PA view; Rt wrist radiograph; 16.3y F. 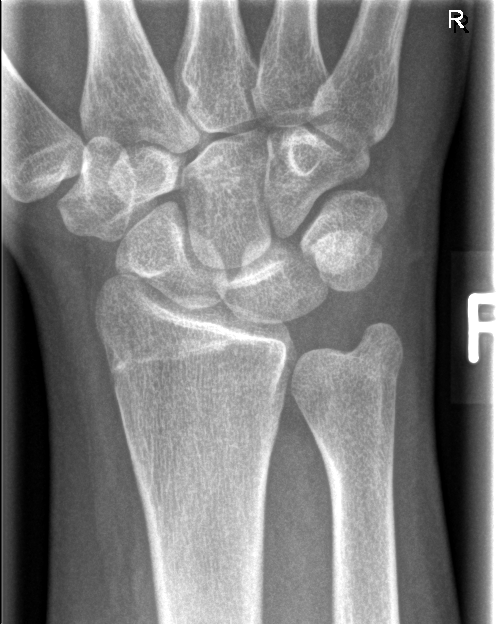

{
  "fracture": "none labeled"
}